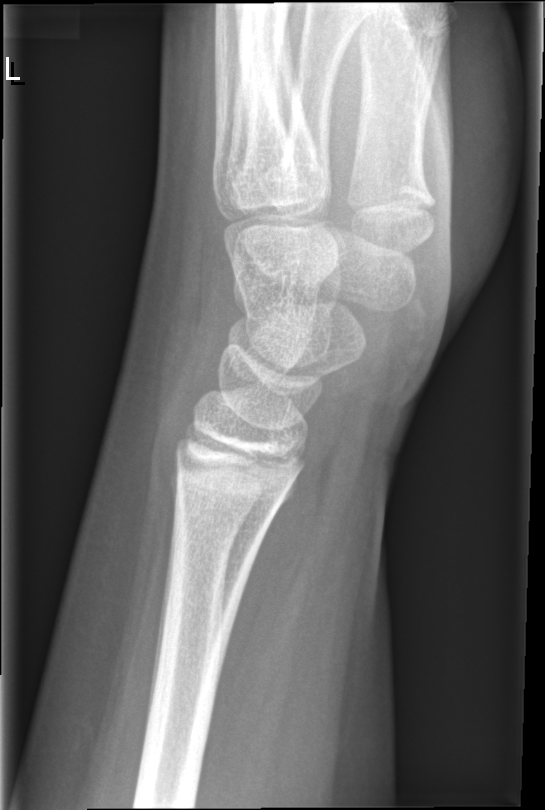
Lat projection | left wrist X-ray | boy, 9.3 yo | image 78.5 mm wide:
Fracture: present but not clearly seen in this view.
AO/OTA classification: 77.5.1A.